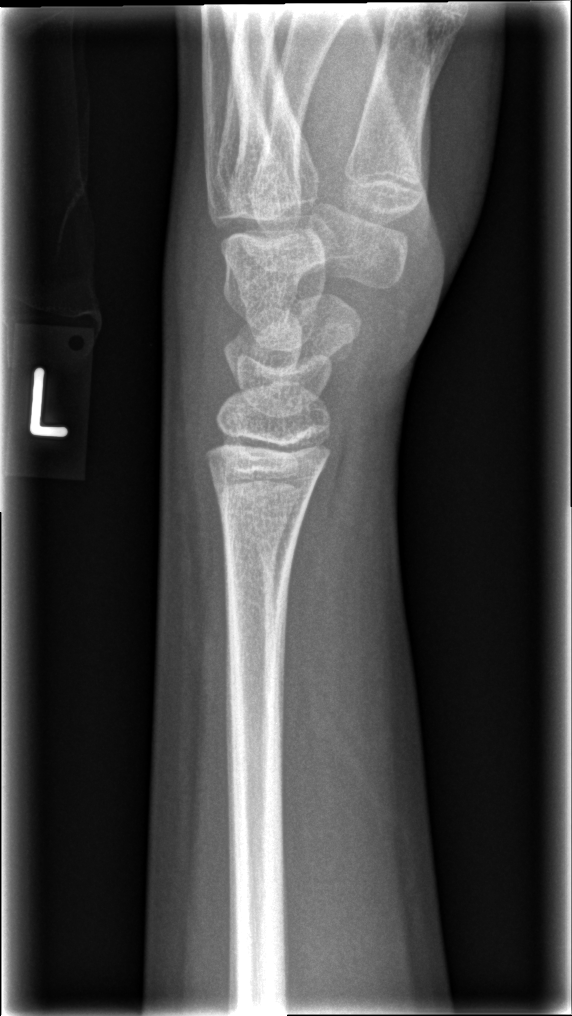

Left wrist XR, lat view, presentation radiograph —
Bone fracture = none labeled